AP projection, left wrist X-ray, age 14.2 y, female — 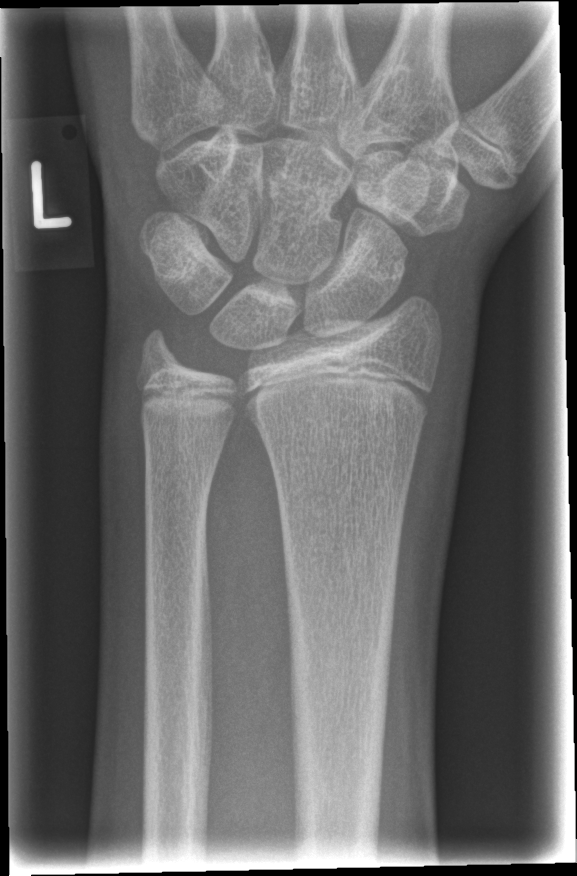
Fx: none.